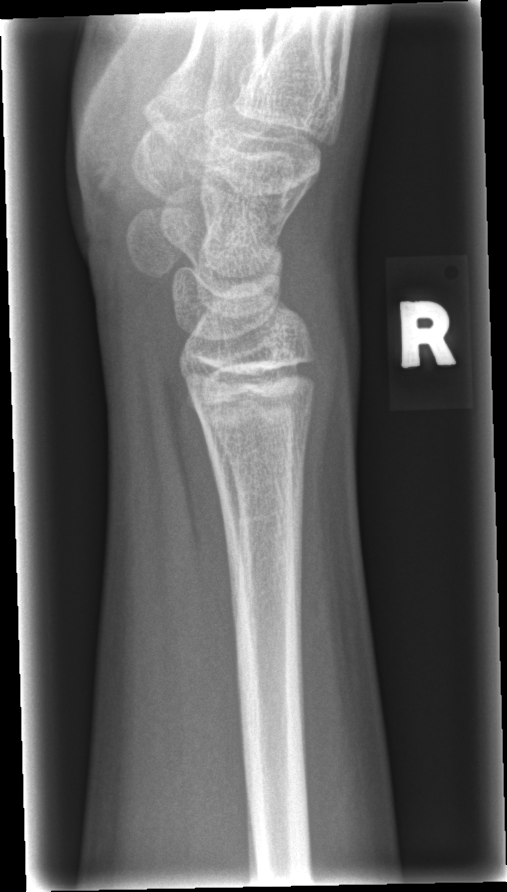 Lat projection · right pediatric wrist radiograph · 12.2y M · presentation radiograph · detector: Siemens · 507x892:
bone fracture = none labeled